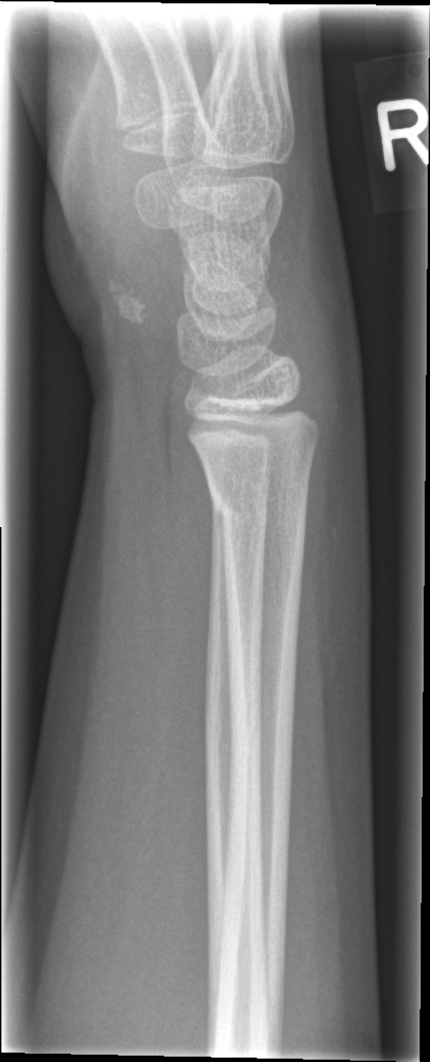
Right wrist plain radiograph of the wrist, lateral projection, 10.6y M, image size 430x1062
fracture: bbox(208, 473, 314, 555)
AO classification: 23r-M/2.1